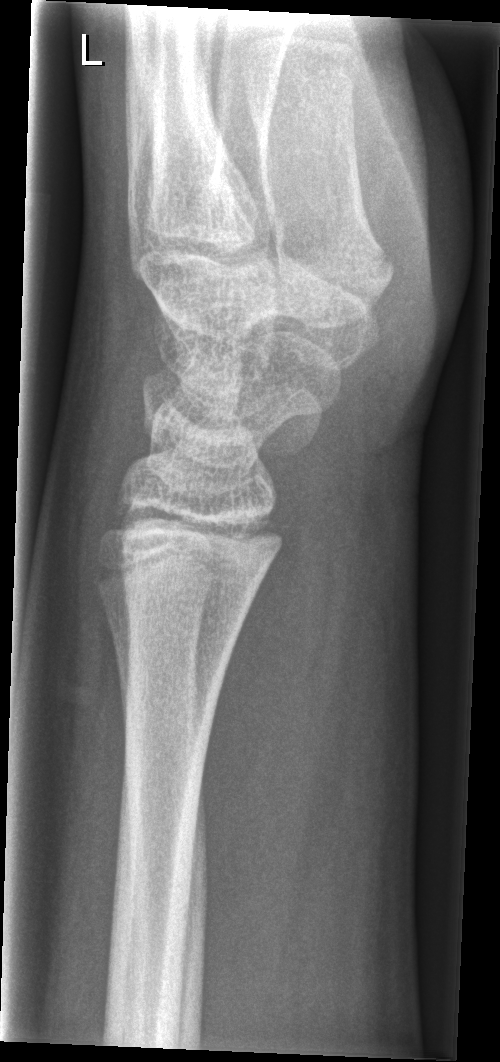
L plain radiograph of the wrist; lat projection; image width 72.0 mm
Findings: No Fx annotated. Pronator quadratus fat-pad sign — [x1=196, y1=483, x2=332, y2=961].